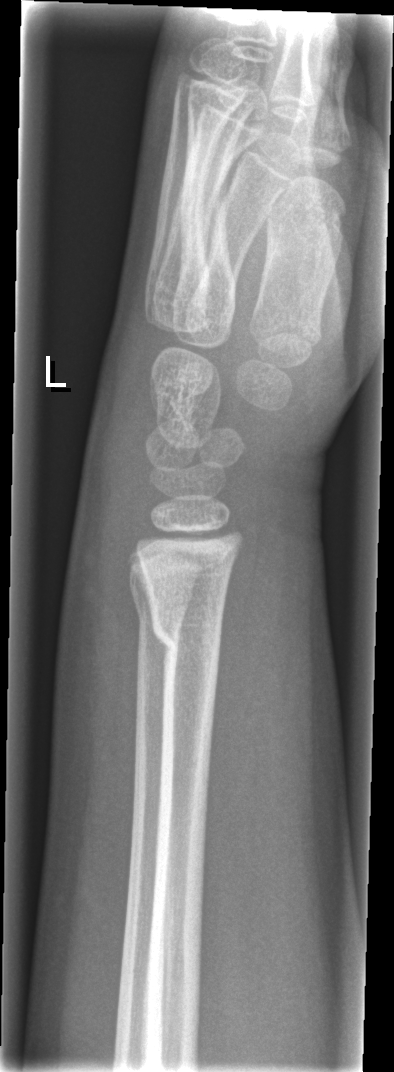
Lat projection, left wrist radiograph, 5.9y F:
{"fracture": "2 @ bbox(143, 594, 227, 670), bbox(128, 587, 195, 631)", "ao": "23-M/2.1"}